Lateral view, Lt wrist XR, pediatric patient (girl, age 11.5), subsequent exam, cast present, 596x1168 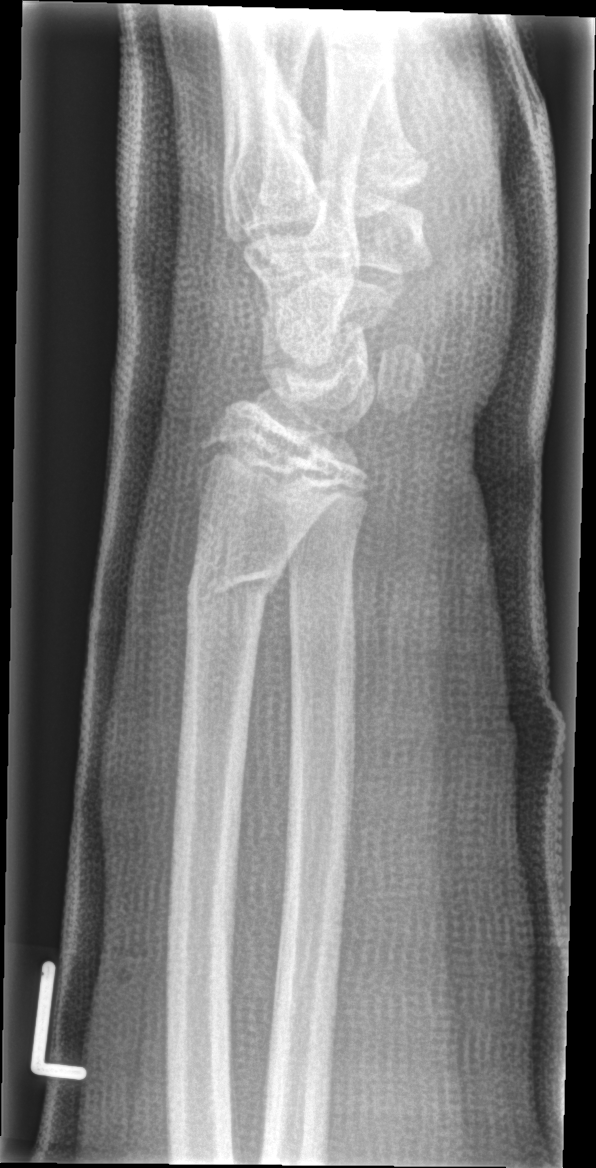 FINDINGS: (boxes as x1,y1,x2,y2 (top-left / bottom-right, pixel units)) One bone fracture at [183, 554, 284, 611].